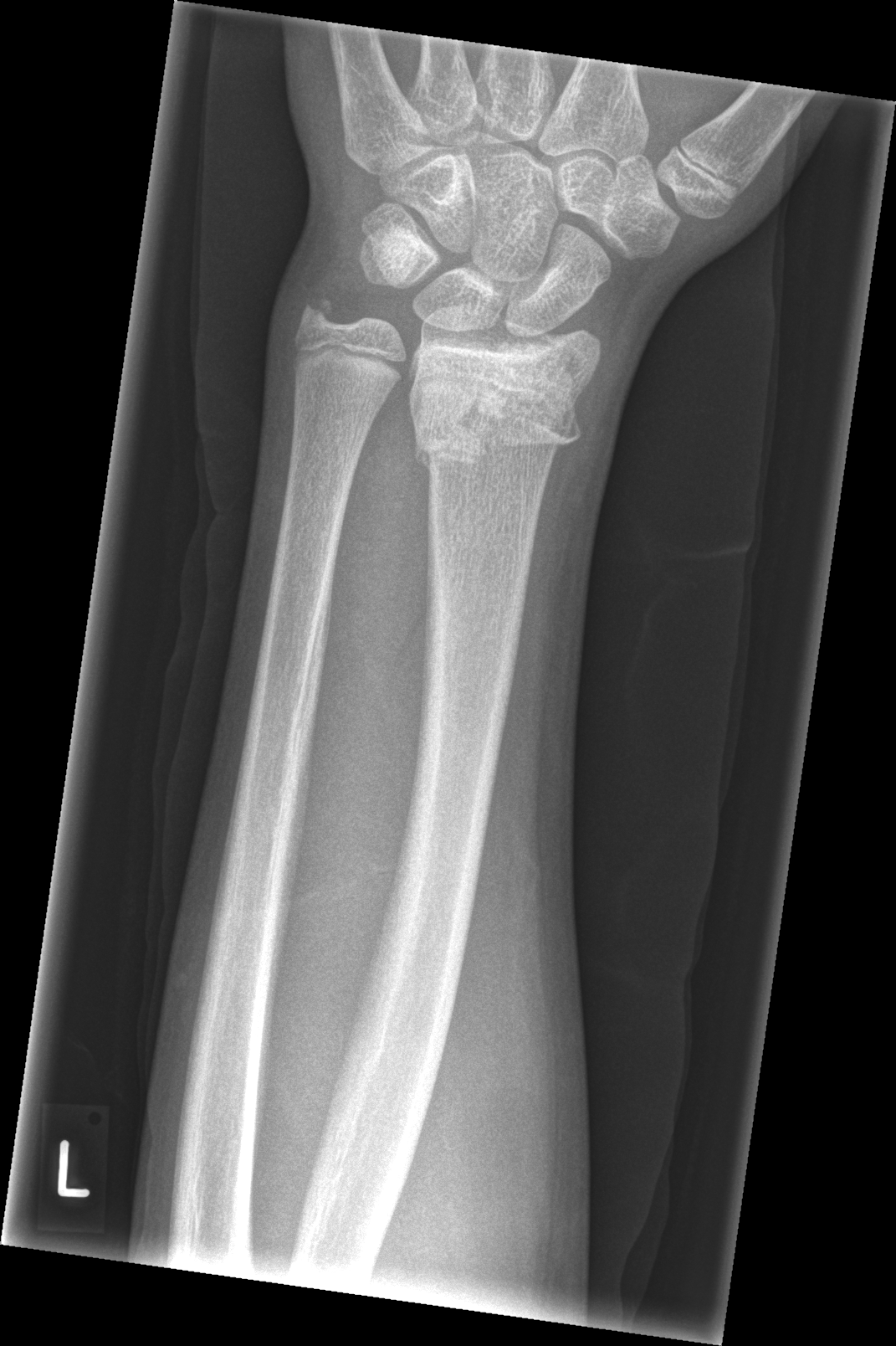 AP projection; left plain radiograph of the wrist —
Bounding boxes in image-pixel xyxy.
AO/OTA classification: 23r-M/3.1; 23u-E/7.
Bone fractures — 403 371 586 476 | 295 287 346 338.